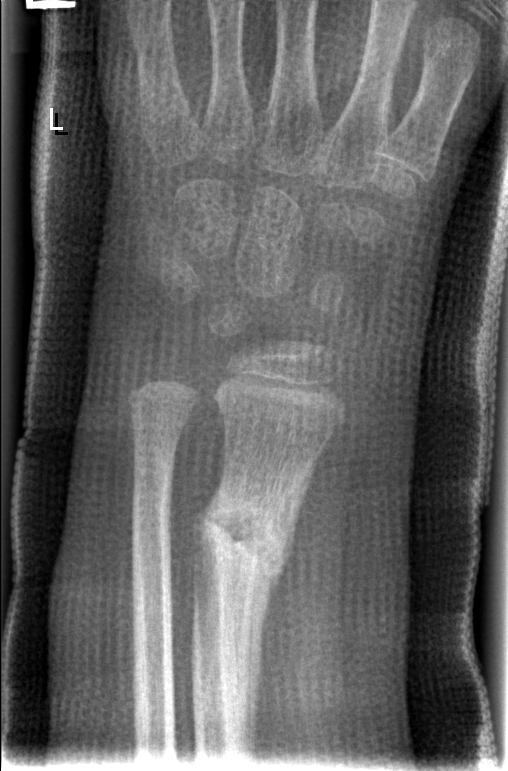
L wrist radiograph | AP view | pediatric patient (female, age 5.2) | in cast | image width 73.2 mm:
Bounding boxes in image-pixel xyxy.
One bone fracture at [195, 494, 298, 583].
Periosteal reaction — [244, 454, 319, 759].